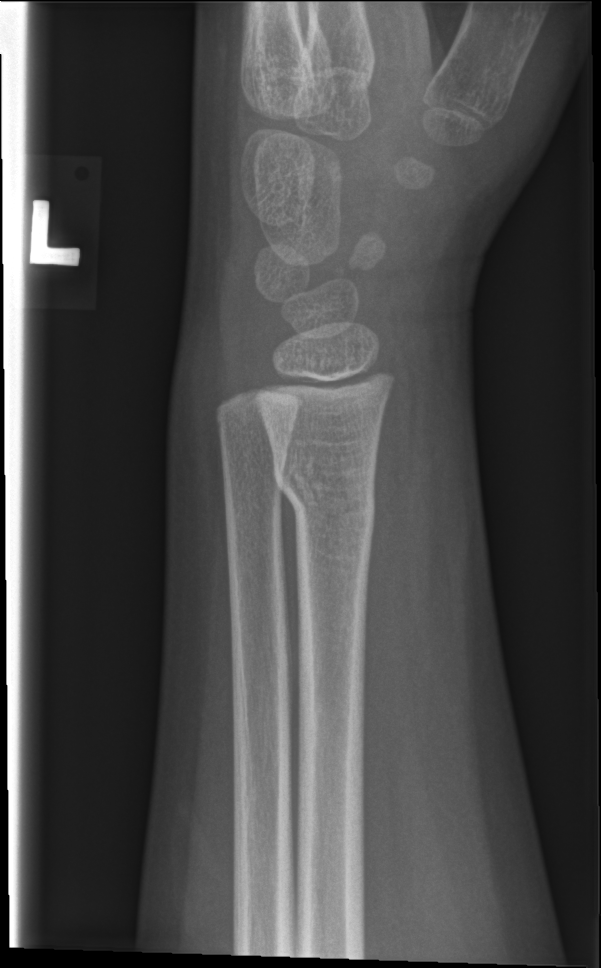

Oblique view | Lt wrist XR | index exam:
• Fx — 268,455,379,543.
• Fracture classified AO/OTA 23r-M/2.1.